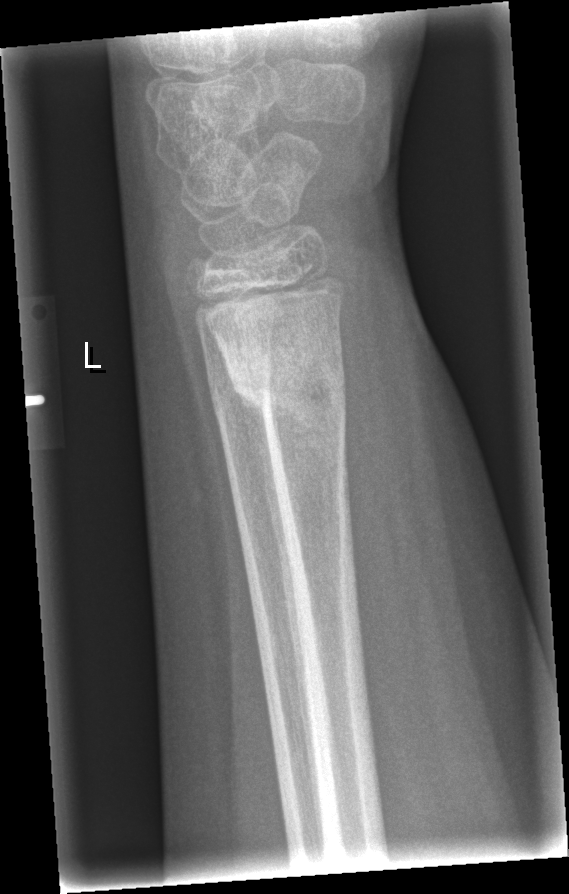

Lat projection · left wrist X-ray:
(pixel coordinates, top-left origin, xyxy)
Q: Is there periosteal reaction?
A: One periosteal thickening at 236,388,312,768
Q: Fracture present?
A: Fx: 222,341,352,464 | 203,374,282,430